PA · Rt wrist X-ray · pediatric patient (girl, age 11)

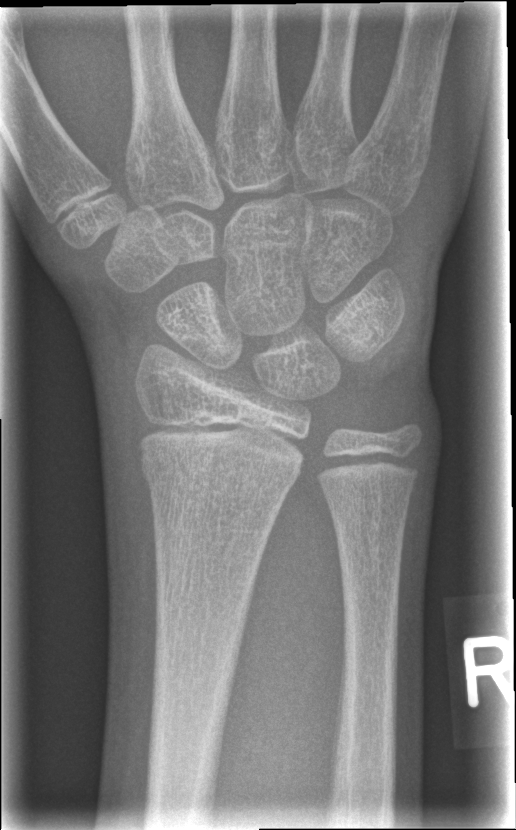 (coordinates are [x1, y1, x2, y2] in image pixels)
Fx = (left=136, top=446, right=300, bottom=500)